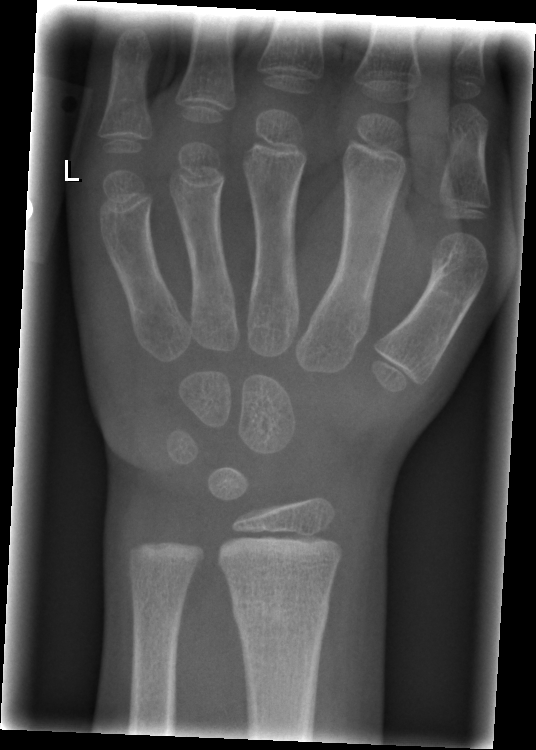

PA view; L pediatric wrist radiograph; presentation radiograph; Siemens —
FINDINGS: (pixel coordinates, top-left origin, xyxy) Fx — [x1=229, y1=589, x2=333, y2=637]. Fracture classified AO/OTA 23r-M/2.1.